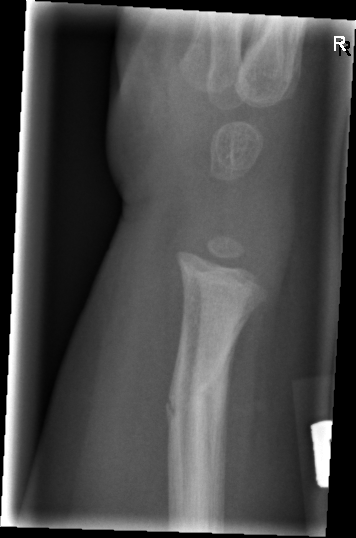
Lat view; right wrist XR; subsequent exam; 51.3 mm image width:
  ao: 23-M/2.1
  fracture: 1 @ 162,356,232,432